Posteroanterior · left wrist XR · 9.6-year-old female · cast present —
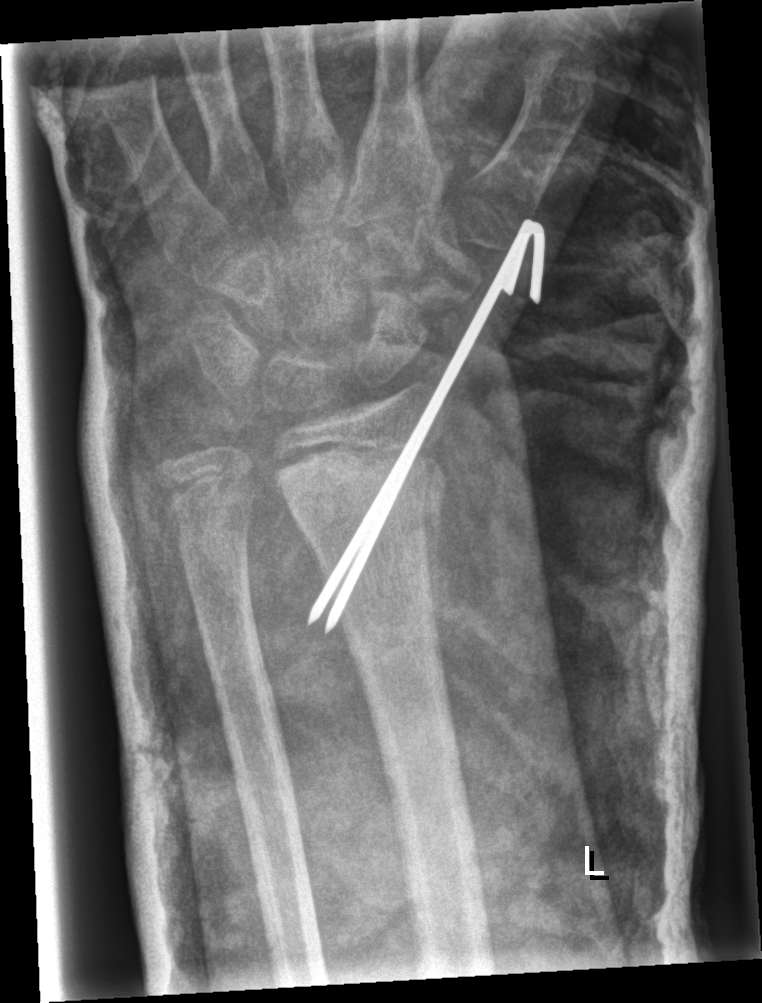
fracture: 1 @ (273, 439, 452, 558)
metal: 1 @ (308, 219, 545, 635)